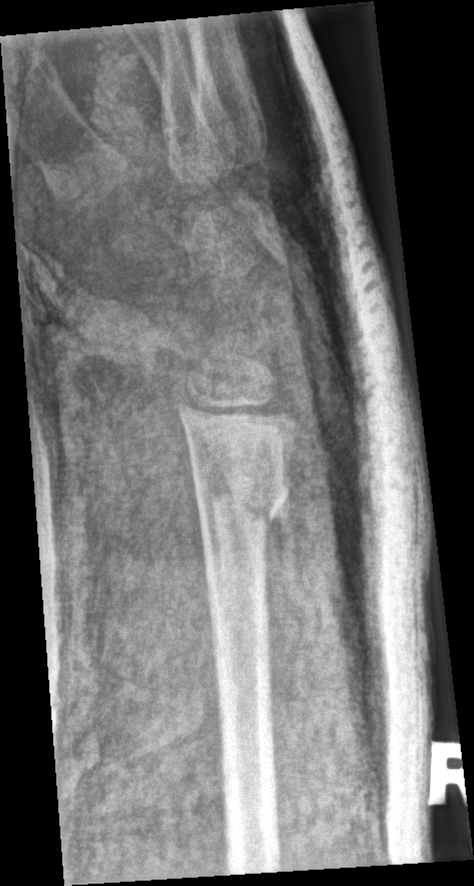

Lat projection; R wrist X-ray; boy, 6.3 yo; cast in situ; image 68.3 mm wide:
- Fracture identified at [x1=188, y1=454, x2=294, y2=540].